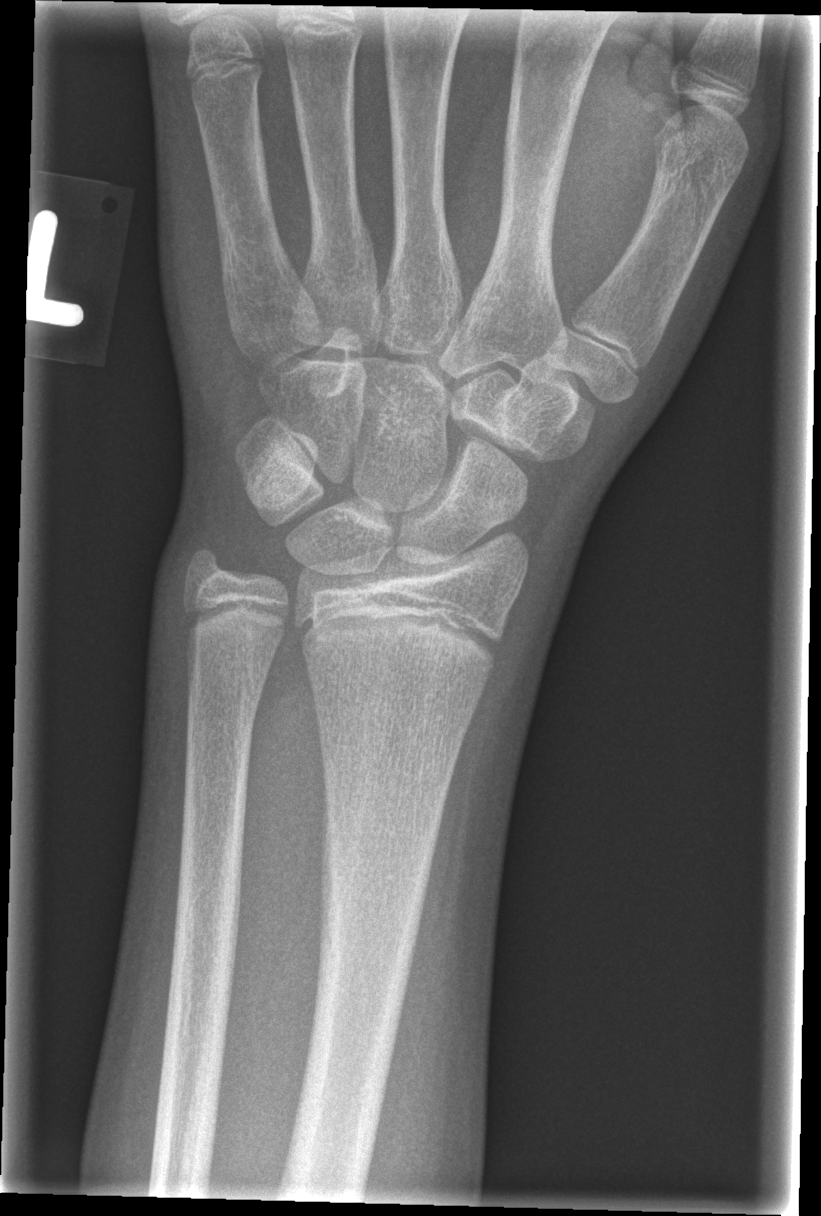 L wrist plain film · PA/AP projection · age 12.2 y, female · detector: Siemens
  fracture: 316 805 439 929
  ao: 23r-M/2.1